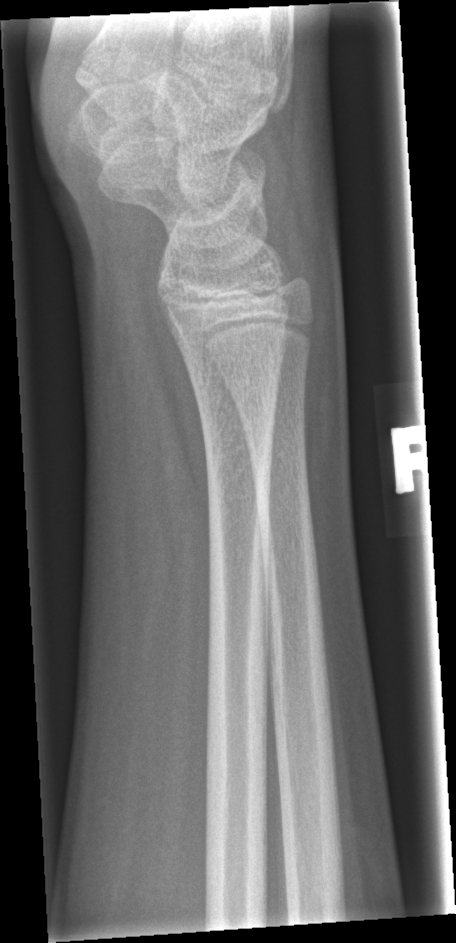
Rt pediatric wrist radiograph; lateral projection; image width 65.7 mm; 456x943:
No fracture labeled.